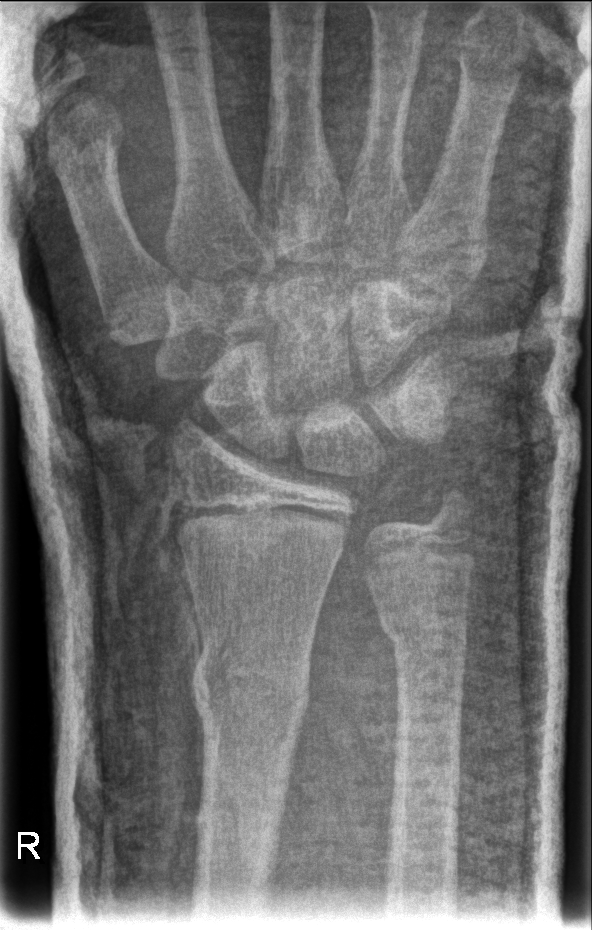

R plain radiograph of the wrist | PA | imaged through cast | detector: Siemens:
{
  "ao": "23-M/2.1; 23u-E/7",
  "fracture": "189,641,314,736 | 373,605,476,663 | 422,474,481,531"
}